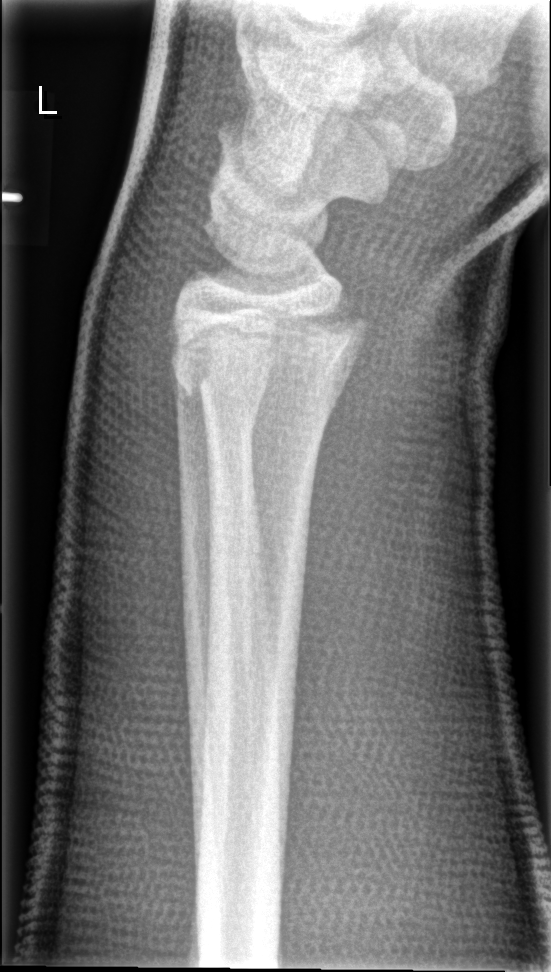
L plain radiograph of the wrist | lat projection | age 16.4 y, boy | subsequent exam | in cast.
One bone fracture at [161, 299, 371, 404].